Lateral projection, right wrist plain radiograph of the wrist, Siemens —

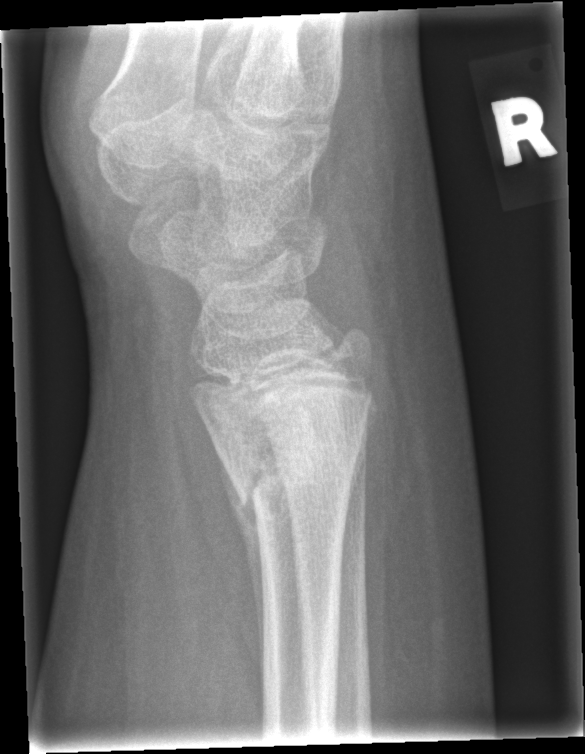

Findings: Periosteal reaction identified at (222, 450, 268, 694). Fx — (226, 411, 369, 509).